Posteroanterior projection · R wrist plain film · 14.6y F · 642 x 1066 px — 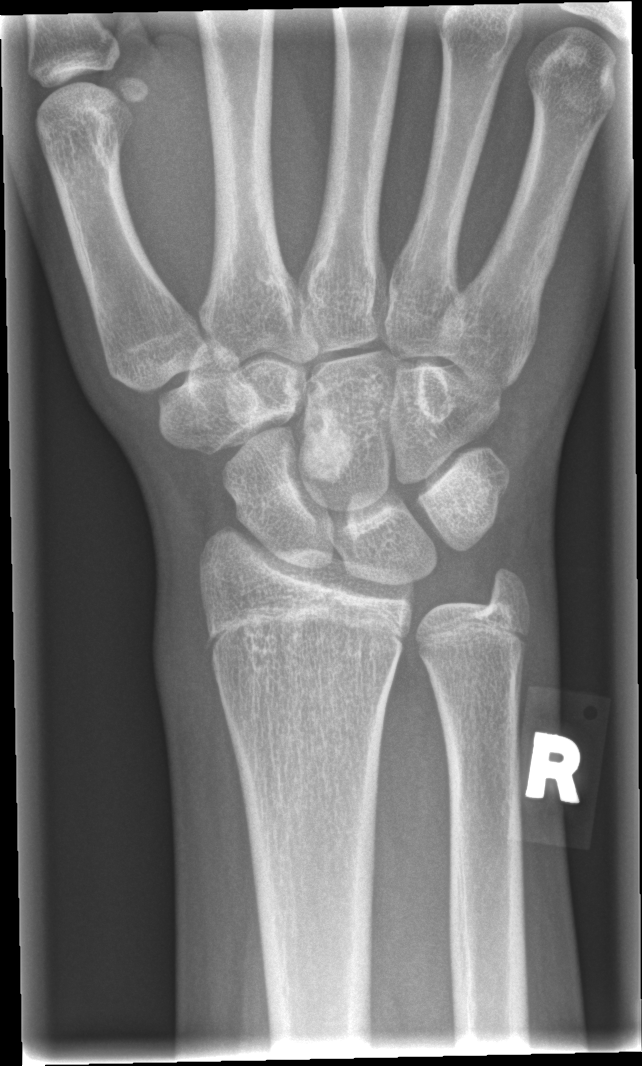 No fracture annotation. One osseous lesion at 301 406 355 484.